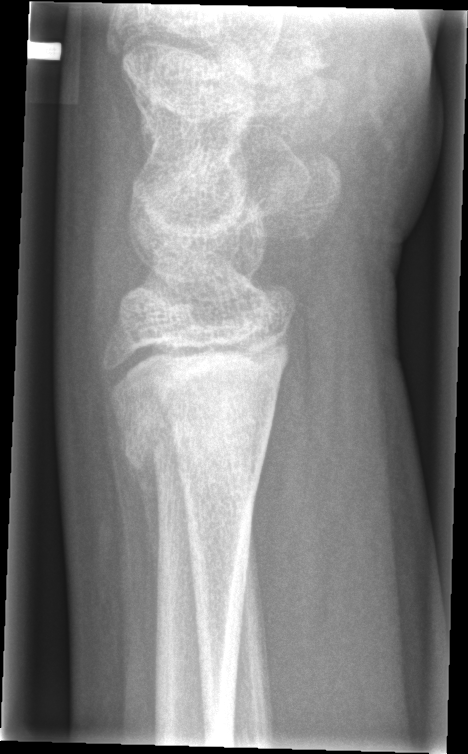 L wrist X-ray; lat projection; 12.4-year-old boy; image 67.4 mm wide —
(pixel coordinates, top-left origin, xyxy)
fracture: 1 @ bbox(111, 391, 268, 500)
osteopenia: present
periosteal thickening: 1 @ bbox(128, 442, 161, 616)
AO classification: 23r-M/3.1; 23u-M/2.1; 23u-E/7